Lateral view; left wrist radiograph; 11.4y F: 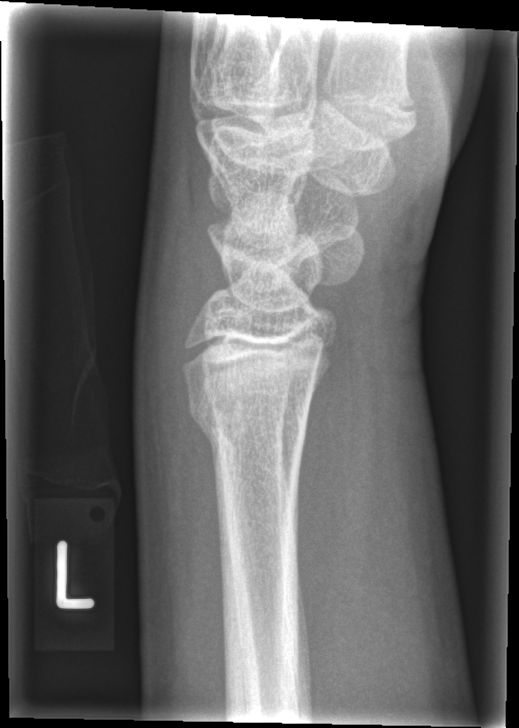

Q: Any fracture seen?
A: One bone fracture at bbox(187, 390, 311, 456)
Q: What is the AO/OTA classification?
A: AO/OTA classification: 23r-M/2.1